Lt wrist plain film | PA/AP | pediatric patient (male, age 10.3) | findings marked uncertain by the reading radiologist | 507 x 876 px —

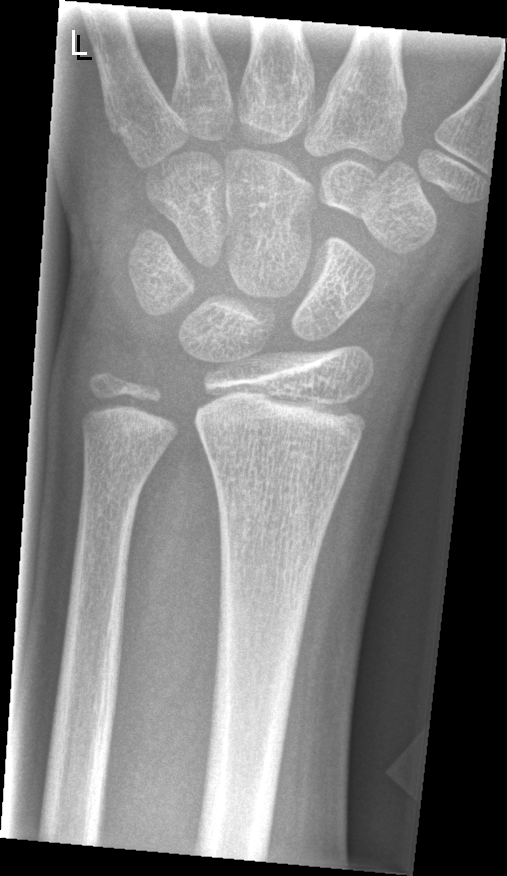

Q: Locate any fractures.
A: No fracture labeled